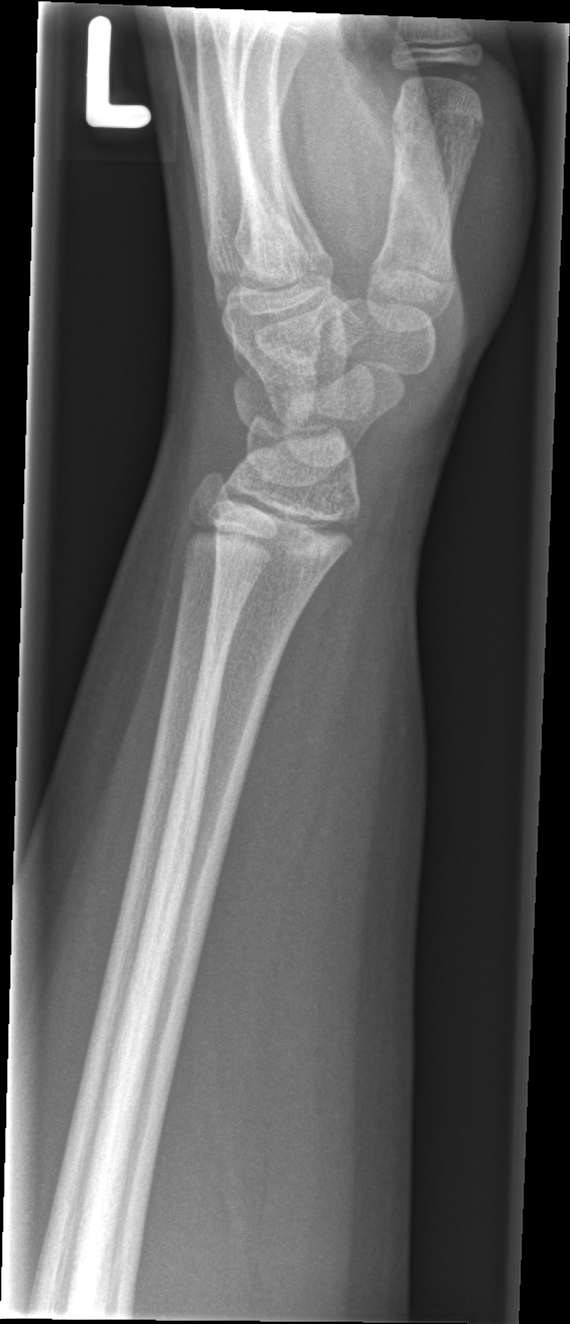

Lateral view; left pediatric wrist radiograph; 10y F.
Q: Is there a fracture?
A: Fx: none